PA projection · right wrist plain radiograph of the wrist
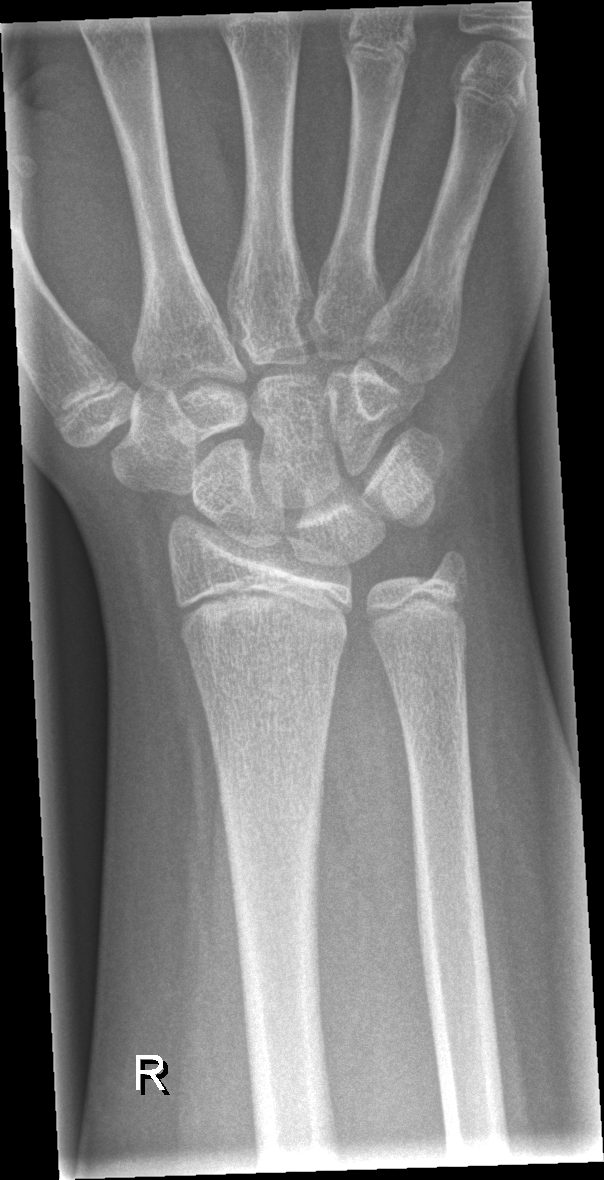
Fx: none labeled